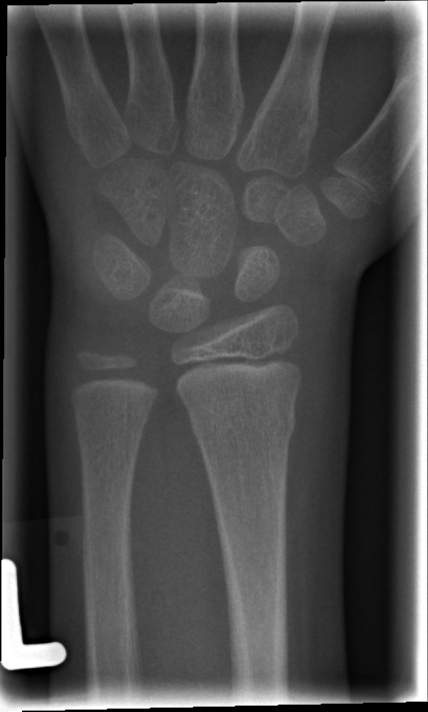

PA/AP view; Lt pediatric wrist radiograph; initial study; 428 x 712 px —
Fx = 188 405 298 451